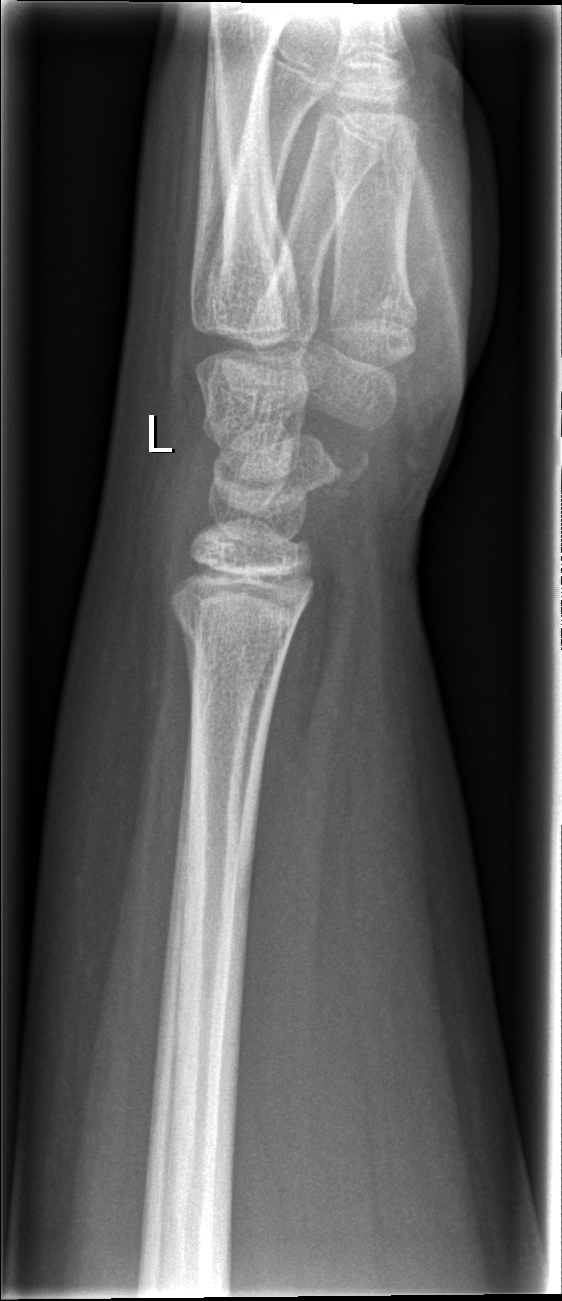
Left wrist pediatric wrist radiograph, lat, age 10.5 y, male, initial study:
Bounding boxes in image-pixel xyxy. One Fx at [173, 604, 295, 674].